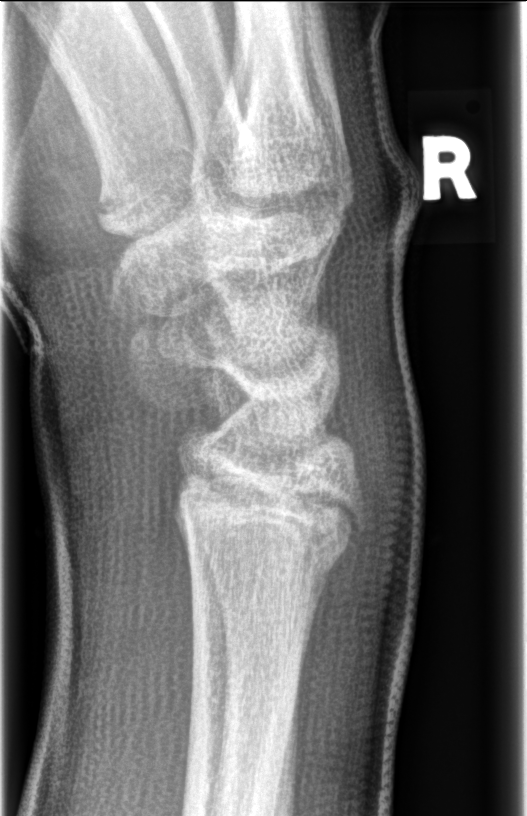 Rt wrist plain film · lateral view · follow-up · cast in situ
fracture = 1 @ bbox(164, 468, 368, 593)